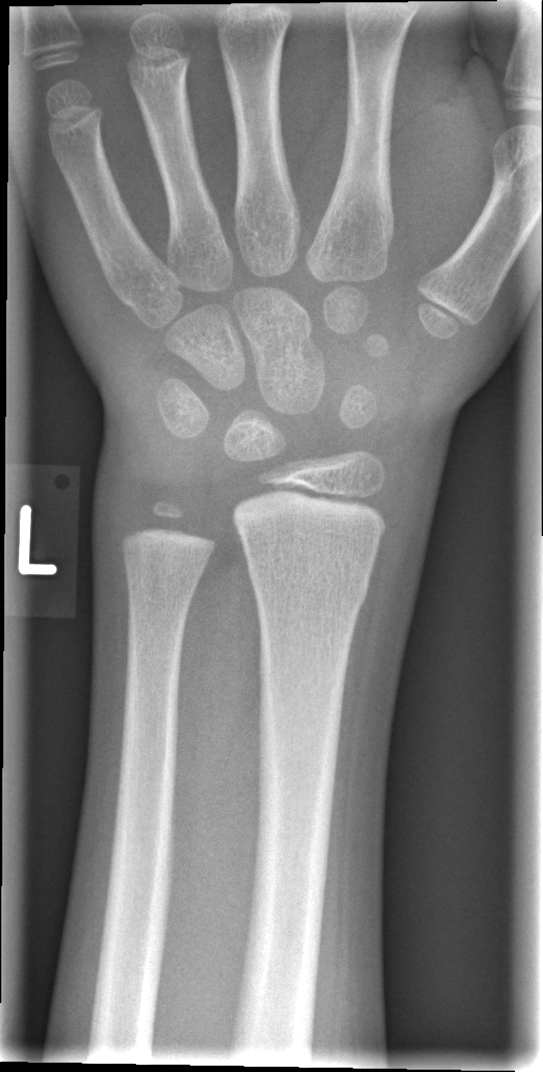

AP · left pediatric wrist radiograph:
One Fx at 247,559,372,609.